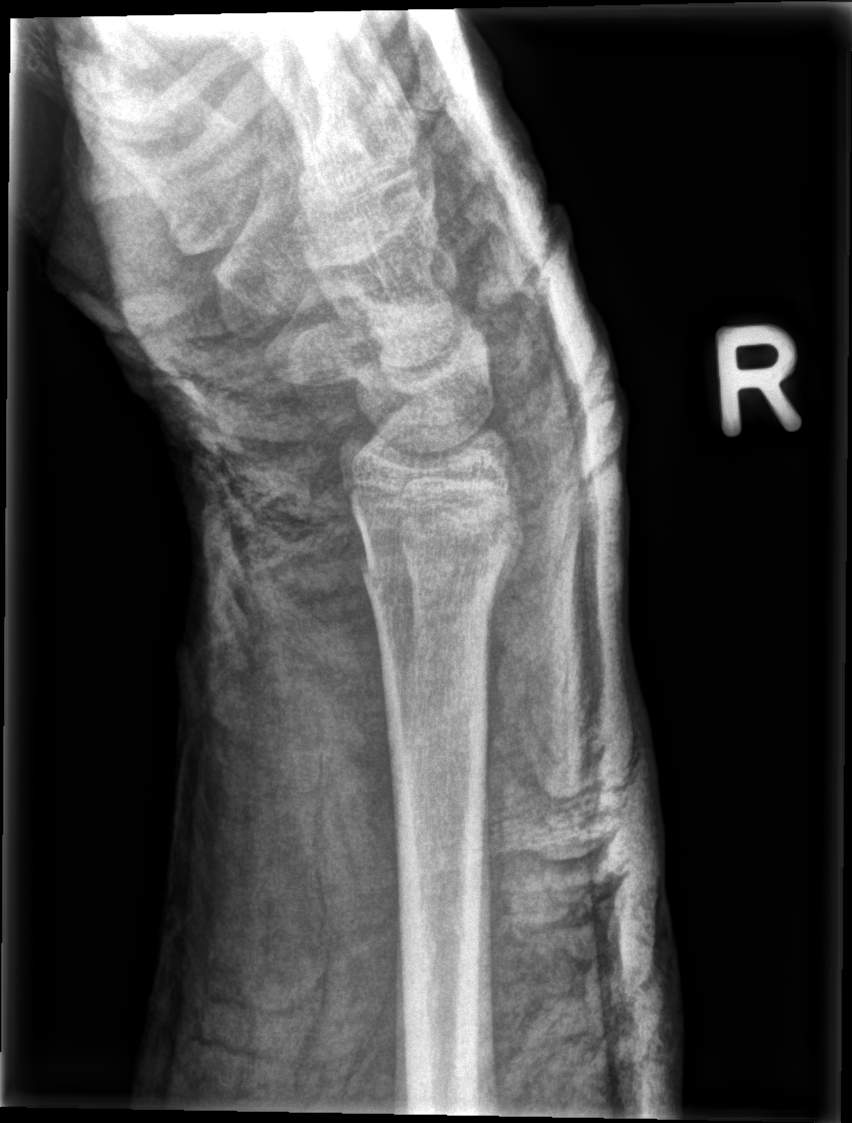
Lateral projection | right wrist radiograph | in cast | 852x1123.
- Bounding boxes in image-pixel xyxy.
- Fracture: 355 497 526 596.